AP view; R pediatric wrist radiograph; 13.4-year-old female; initial study; 510x932 —
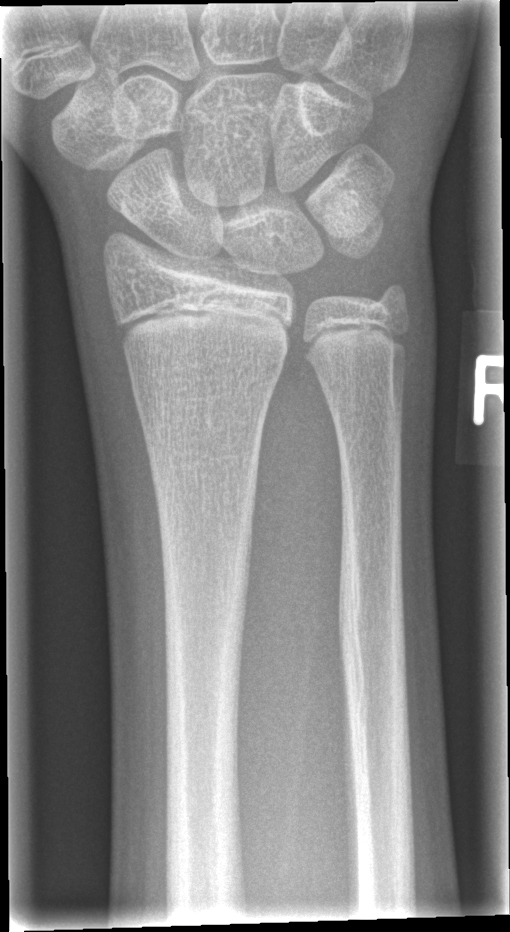
• No fracture bounding box.